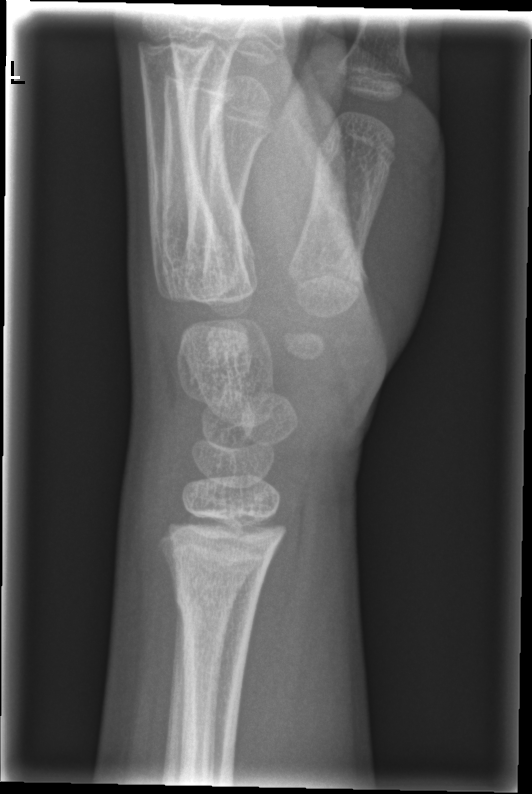

L plain radiograph of the wrist, lat view.
FINDINGS: (coordinates are [x1, y1, x2, y2] in image pixels) AO code 23r-M/2.1. Fracture: (170, 570, 259, 629).